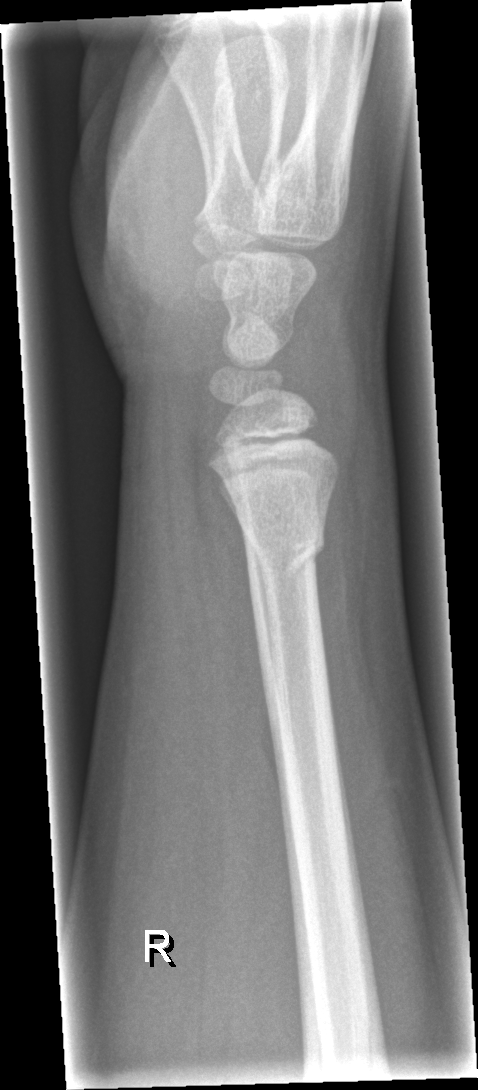 R plain radiograph of the wrist | lateral —
AO classification = 23r-M/3.1; 23u-M/2.1
Fracture = 1 @ bbox(239, 504, 334, 587)